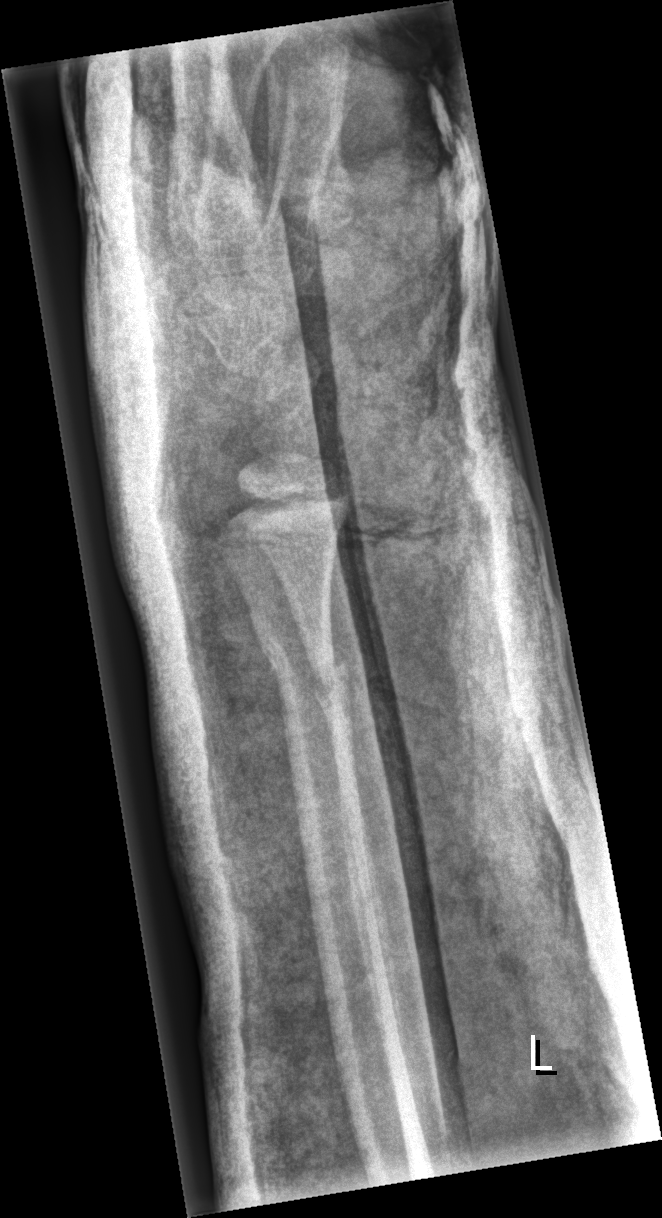 Lat · Lt wrist radiograph · in cast · 662 x 1218 px —
(pixel coordinates, top-left origin, xyxy)
Q: Any fracture seen?
A: Bone fracture — <255,622>-<353,712>